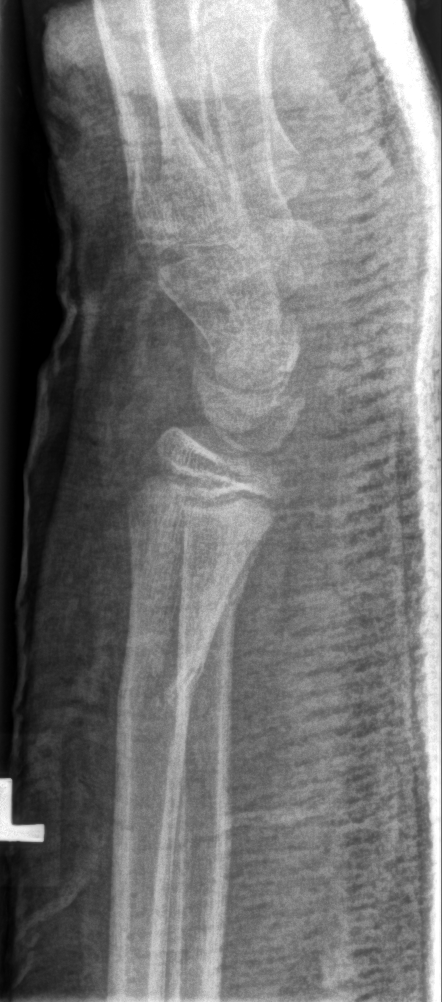
Left plain radiograph of the wrist, lateral view, pediatric patient (male, age 11.6), cast in situ, detector: Siemens:
{
  "fracture": "[114, 641, 218, 723]; [173, 561, 255, 630]",
  "ao": "23-M/2.1"
}